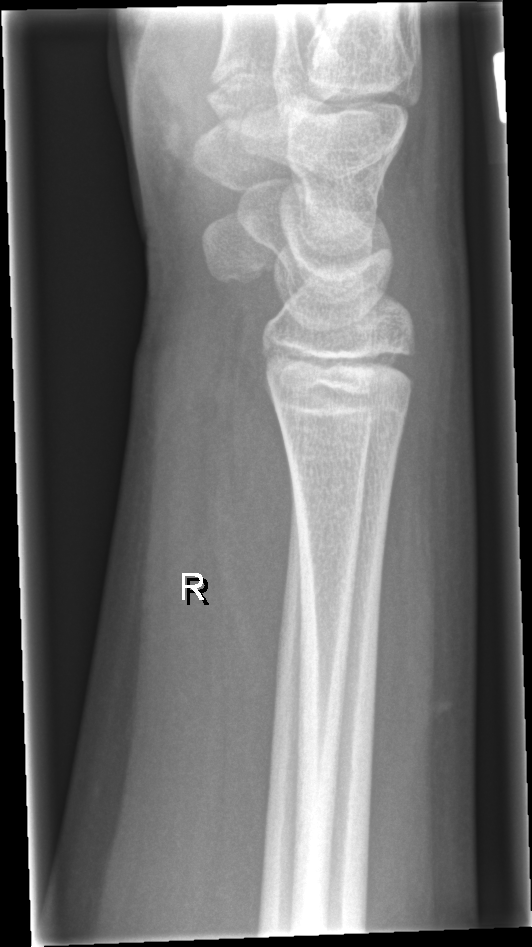
Right wrist plain film; lat view; age 12.8 y, boy.
FINDINGS — Pronator sign — [210, 325, 301, 684]. Fracture: none labeled.